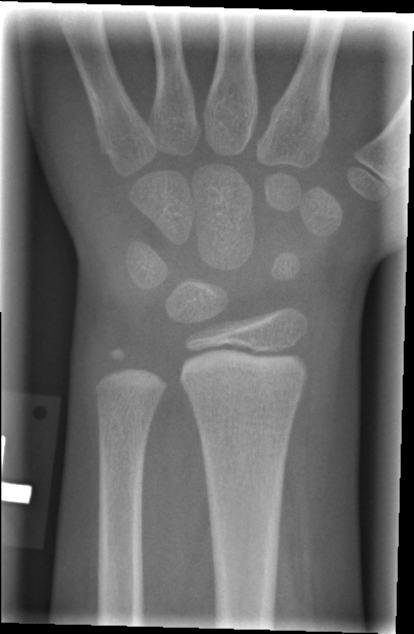 L wrist radiograph | posteroanterior view | 5.8-year-old female | index exam | detector: Siemens | 414 by 634 pixels:
Fracture: present but not clearly seen in this view
AO/OTA: 23r-M/2.1